L plain radiograph of the wrist; posteroanterior projection; 6.6-year-old boy; 414x793 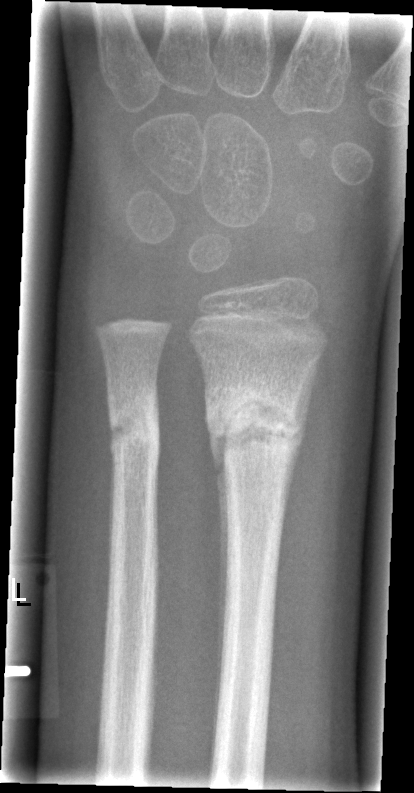

{"_coords": "bounding boxes in image-pixel xyxy", "ao": "23-M/3.1", "fracture": "2 @ 201,374,313,475 | 103,393,165,470", "periostealreaction": "208,420,230,729; 280,356,320,525", "osteopenia": "present"}